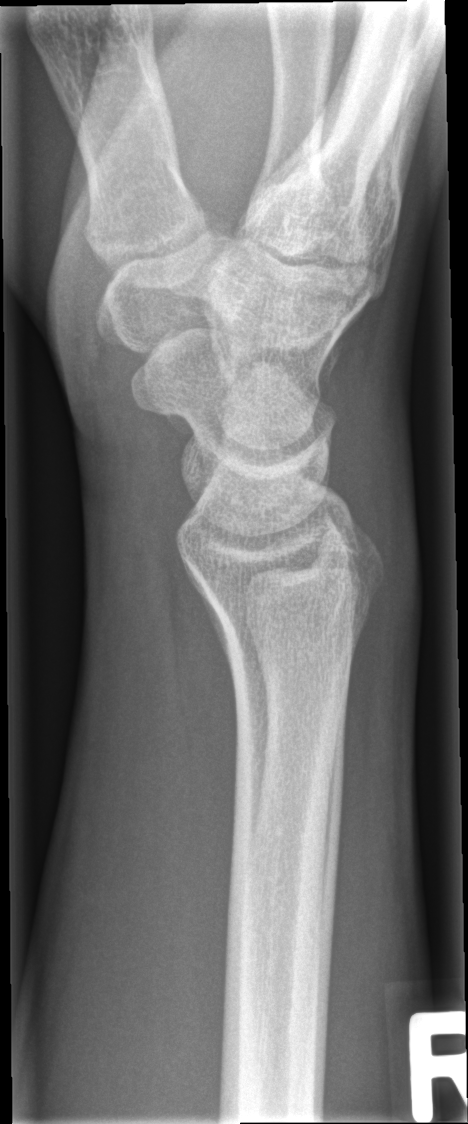 R wrist X-ray | lat projection | male, 17.8 yo —
FINDINGS — No Fx annotated.